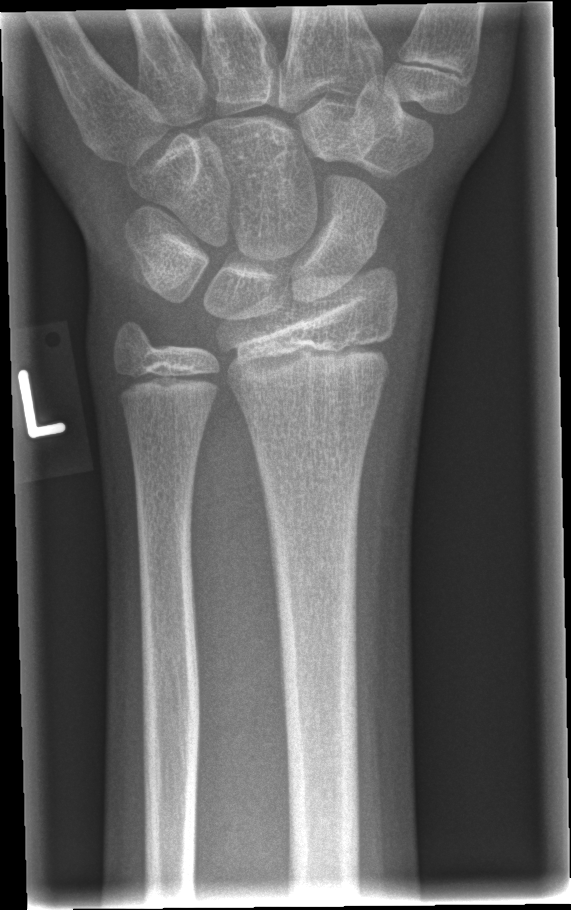 Lt pediatric wrist radiograph · AP projection · 12.2-year-old girl · detector: Siemens
Fx: none.